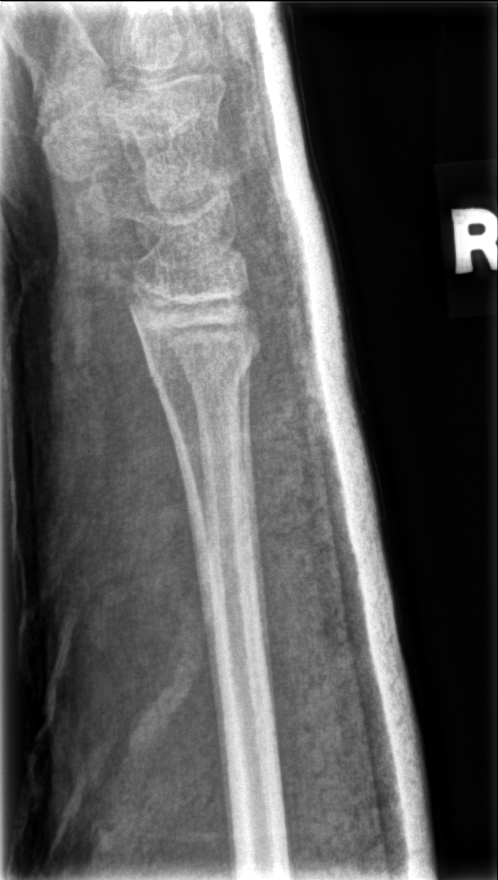 R pediatric wrist radiograph · lateral projection · 9.8-year-old female · 498 by 880 pixels
Coordinates are [x1, y1, x2, y2] in image pixels. Bone fracture — bbox(141, 335, 265, 414).